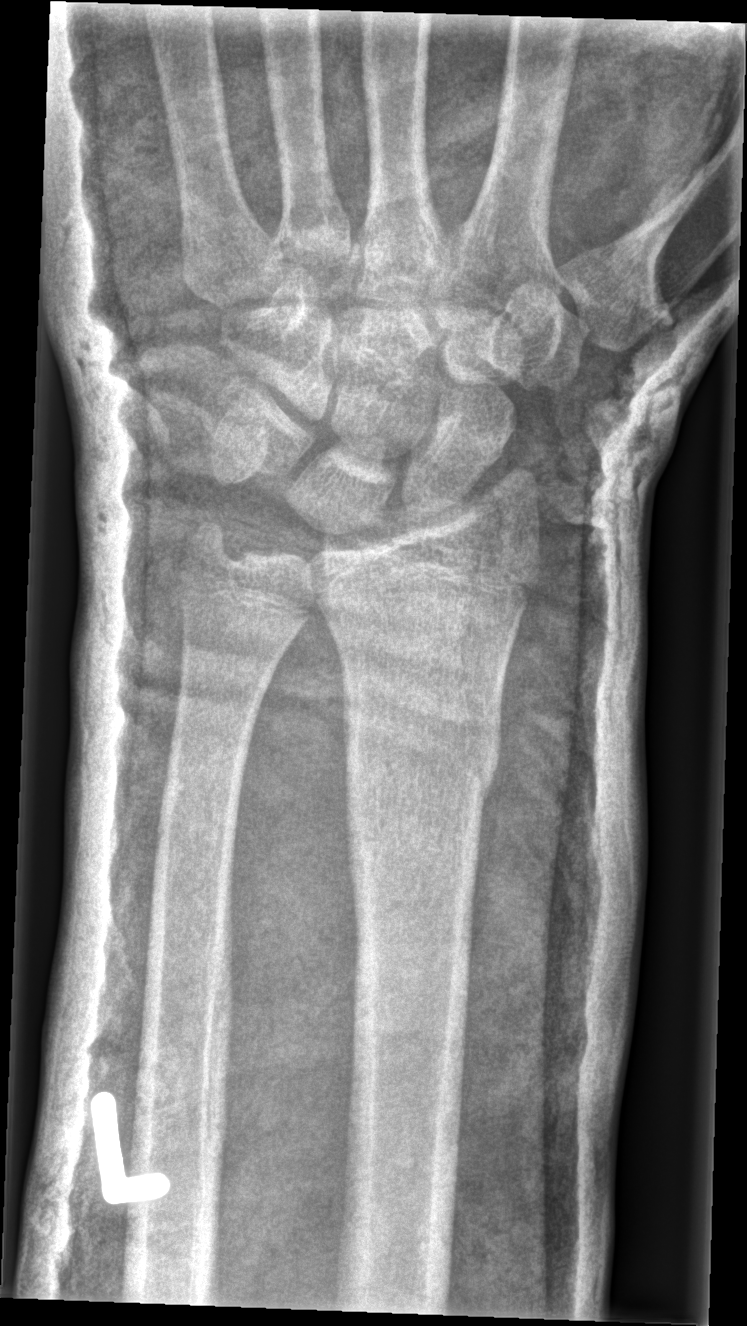 Lt pediatric wrist radiograph; PA/AP projection; follow-up; cast present
Pixel coordinates, top-left origin, xyxy.
AO/OTA classification: 23r-M/2.1.
One fracture at 339,696,505,811.